Posteroanterior projection; L wrist radiograph; 9.6y M —
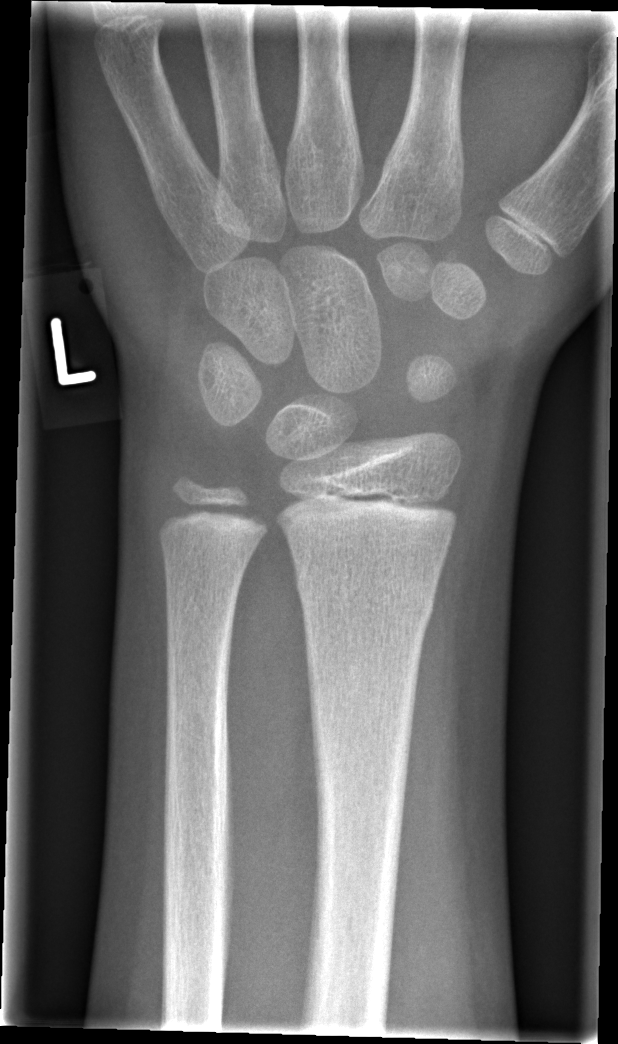

AO/OTA: 23r-M/2.1
Fx: 1 @ <294,562>-<436,627>